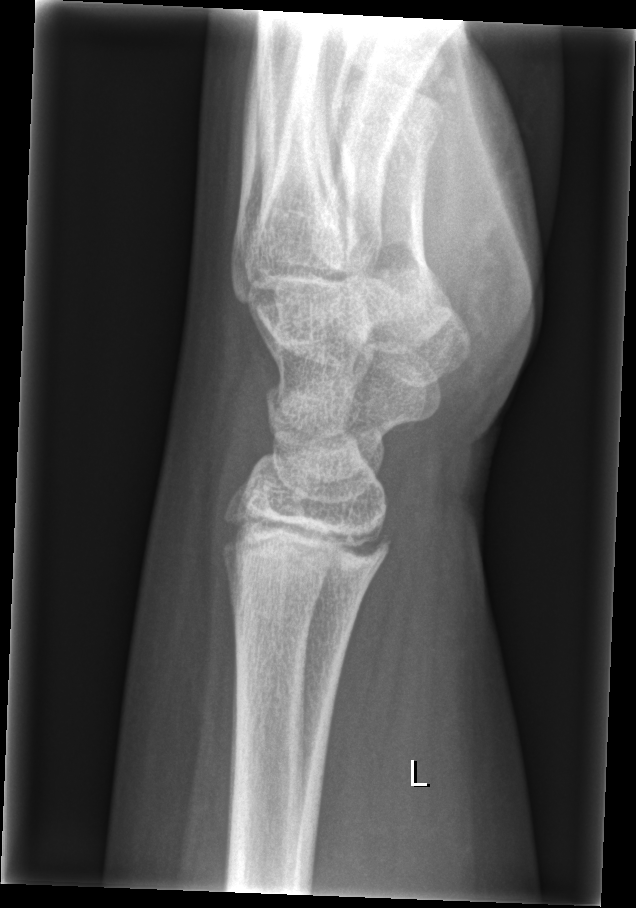
L wrist radiograph, lateral view, pediatric patient (boy, age 13.4), Siemens:
AO code = 23r-E/1
Fx = (222, 512, 396, 595)